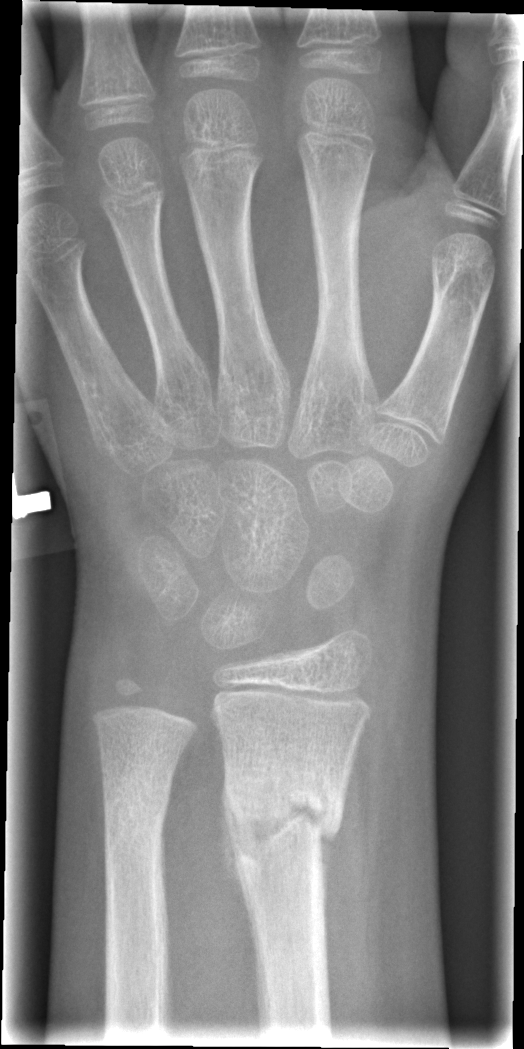 L plain radiograph of the wrist, PA/AP projection, follow-up —
AO/OTA: 23r-M/3.1; 23u-M/2.1
Fx: <218,768>-<352,875> <99,774>-<172,839>
Periosteal thickening: 1 @ <218,763>-<250,910>